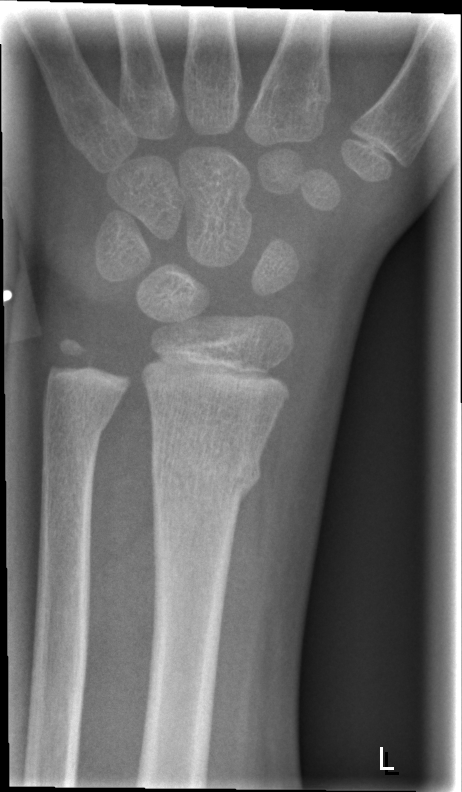 Lt plain radiograph of the wrist | frontal | age 7.2 y, female | image width 66.5 mm.
Findings: Fx — [x1=149, y1=438, x2=264, y2=504]; [x1=38, y1=409, x2=112, y2=444].